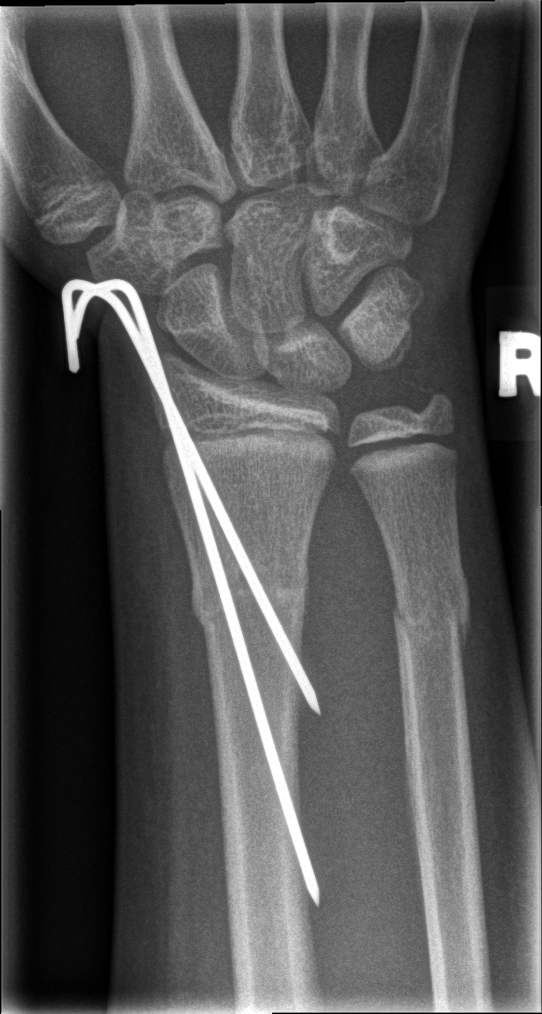 Right wrist plain radiograph of the wrist; posteroanterior projection; follow-up study; 542x1014
Findings: (pixel coordinates, top-left origin, xyxy) Three fractures at [187, 562, 310, 640], [388, 569, 473, 654], [396, 375, 455, 422]. Metal: [58, 275, 326, 912]. AO code 23-M/3.1; 23u-E/7.